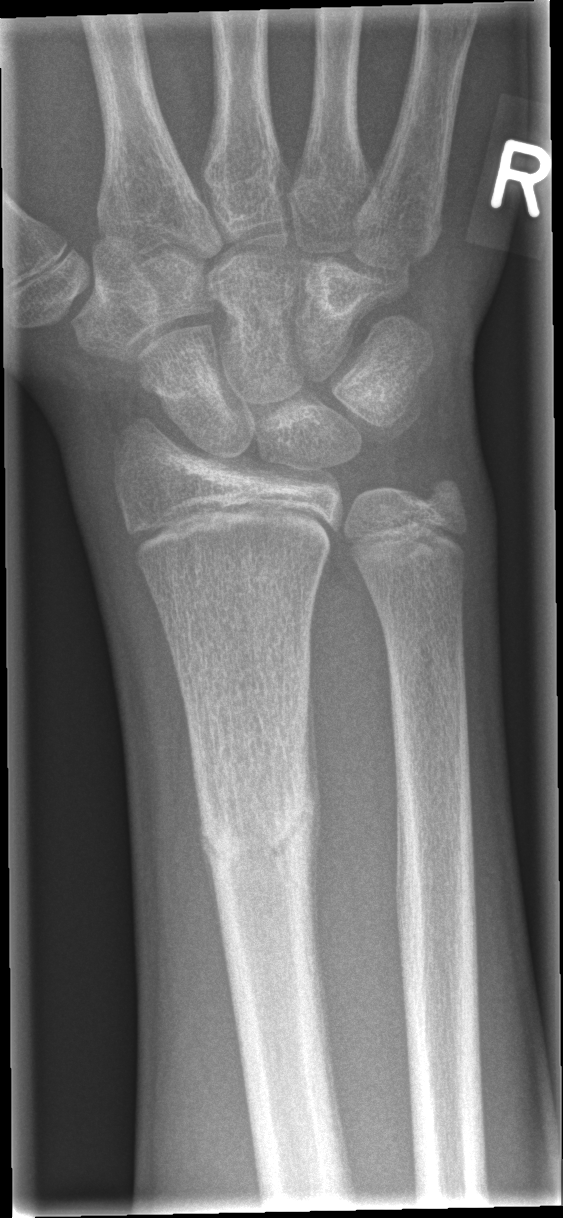 PA | right wrist plain film | 13.6y M | image 81.1 mm wide —
Coordinates are [x1, y1, x2, y2] in image pixels.
Periosteal thickening: [x1=302, y1=658, x2=324, y2=971].
Fracture identified at [x1=191, y1=788, x2=319, y2=879], [x1=409, y1=470, x2=474, y2=529].
AO/OTA classification: 22r-D/4.1; 23u-E/7.